Posteroanterior projection · left wrist plain radiograph of the wrist · 14-year-old male · cast in situ · detector: Siemens:
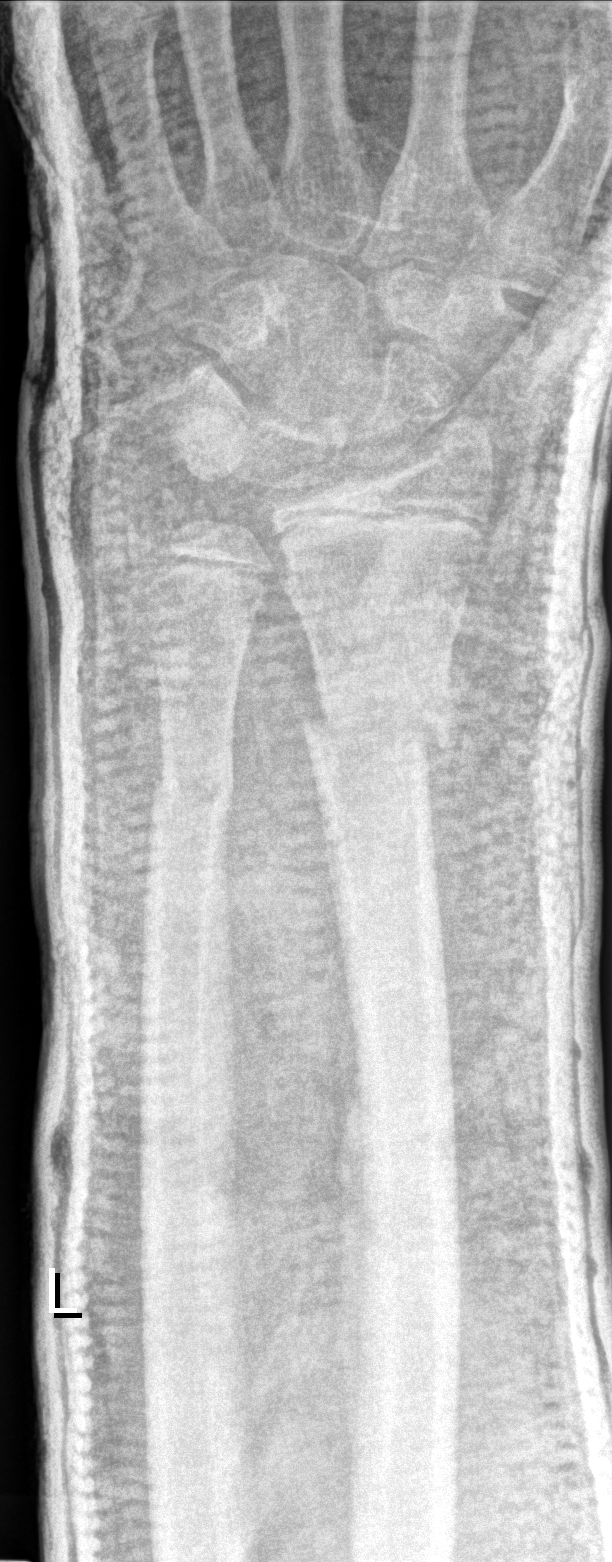

Coordinates are [x1, y1, x2, y2] in image pixels.
Two bone fractures at [297, 695, 457, 762] [145, 757, 237, 821].